Lateral projection · left wrist XR · follow-up.
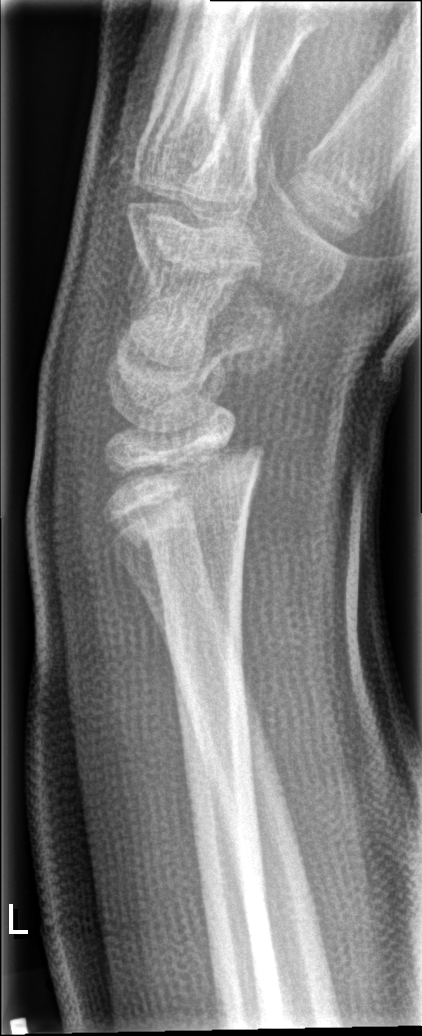 AO code = 23r-E/2.1
bone fracture = 1 @ bbox(102, 430, 271, 552)